Lat projection, R wrist plain film, boy, 13.8 yo, image width 79.1 mm. 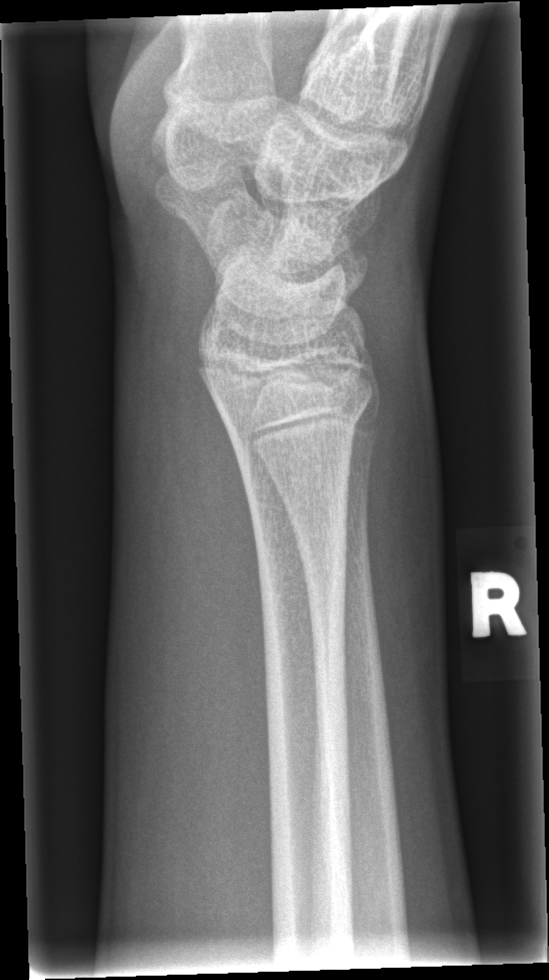

# coordinates are [x1, y1, x2, y2] in image pixels
fracture: bbox(216, 379, 375, 449)
ao: 23r-M/2.1